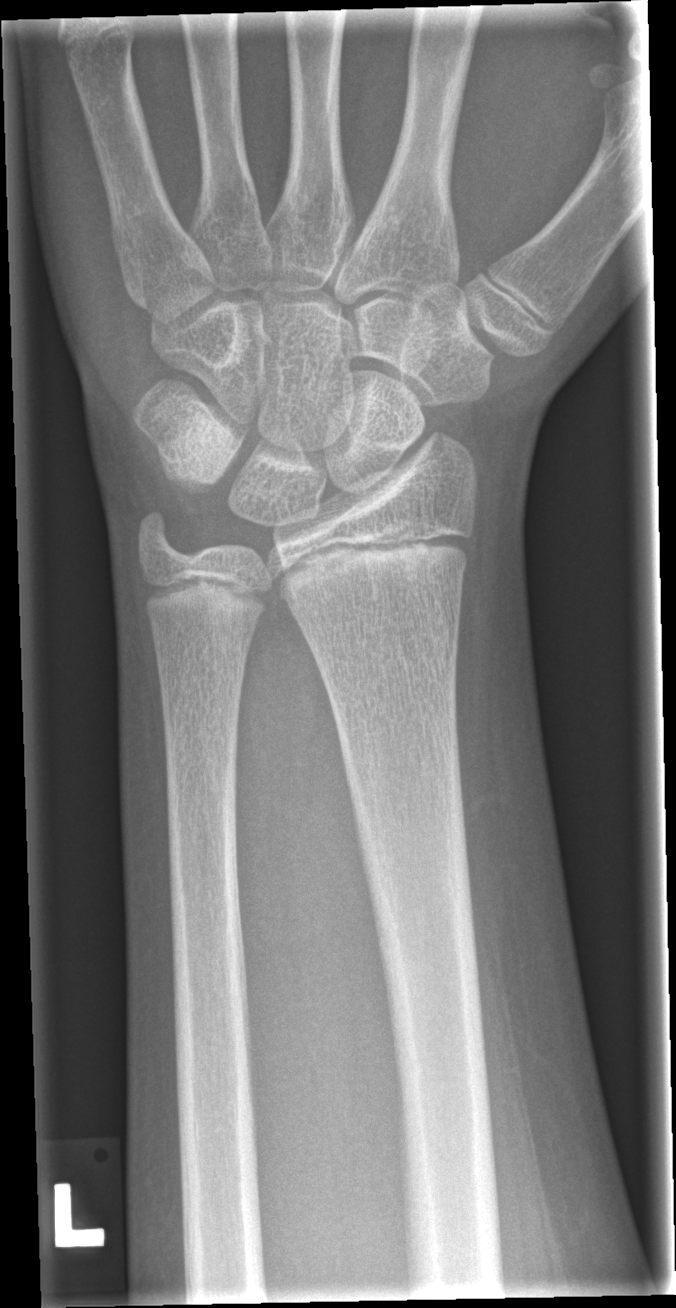

Posteroanterior projection, left wrist XR, male, 15.1 yo, Siemens
fracture = none labeled